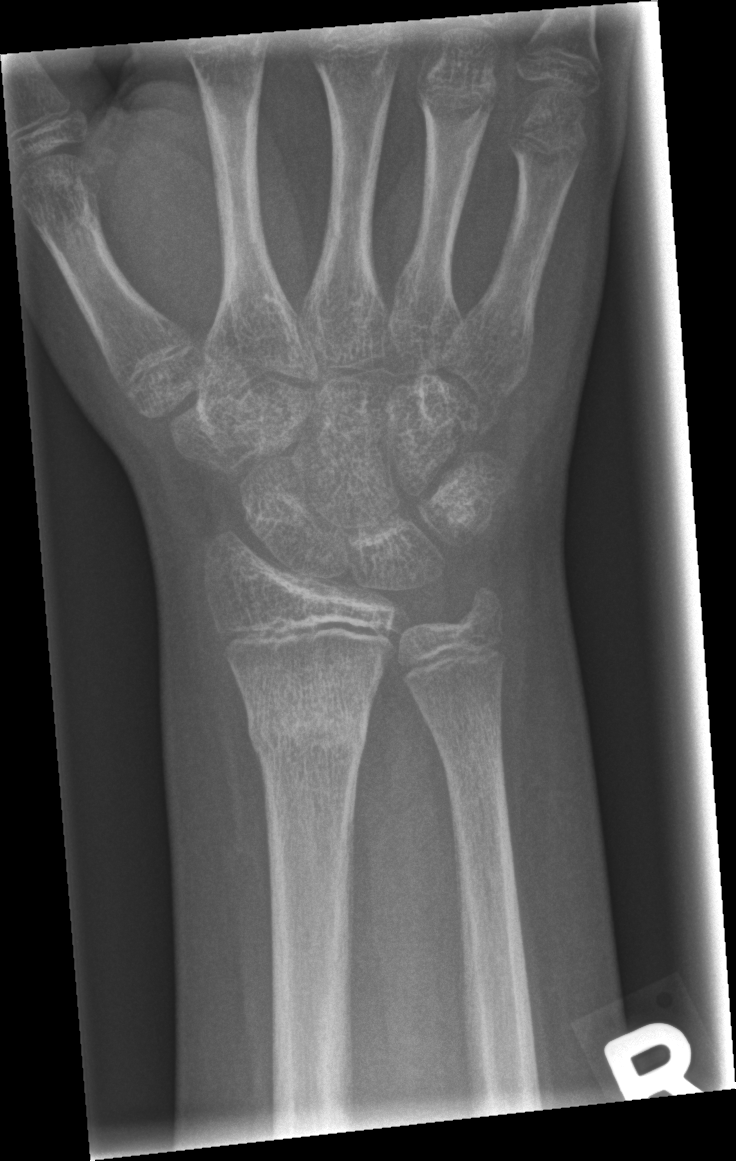
PA/AP, Rt wrist radiograph, follow-up, 106.0 mm image width —
AO classification = 23r-M/3.1
Fx = 1 @ <244,689>-<372,758>
Osteopenia = present